Left plain radiograph of the wrist · lat · presentation radiograph · 495x1216 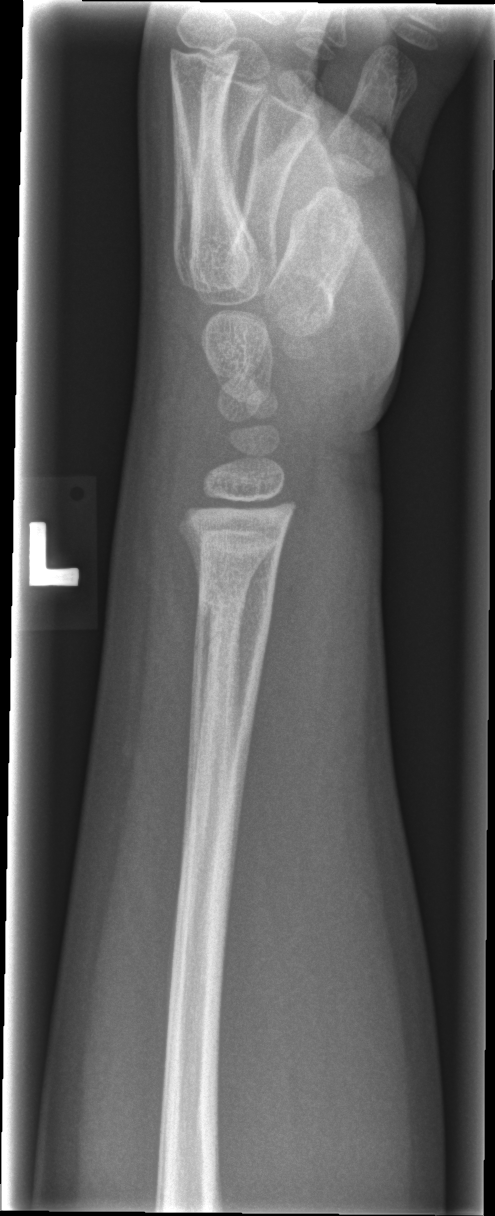
• Bone fracture identified at [x1=191, y1=553, x2=279, y2=633].